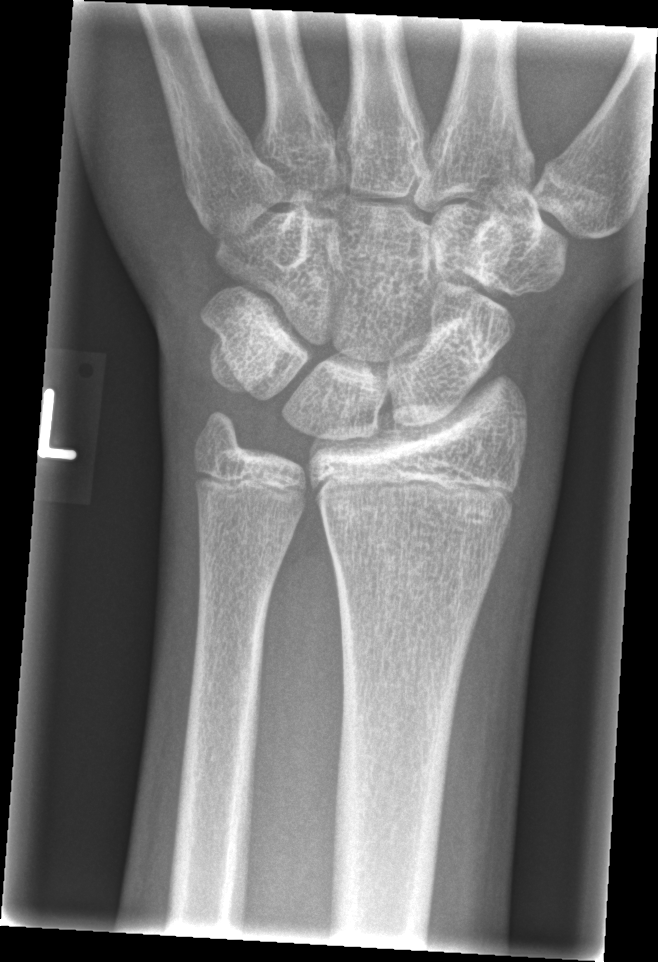
Lt wrist plain film | posteroanterior projection | index exam | image 94.8 mm wide | 658 by 962 pixels:
Q: What is the AO/OTA classification?
A: AO/OTA classification: 23r-M/2.1
Q: Locate any fractures.
A: Fracture present, though not clearly seen in this view